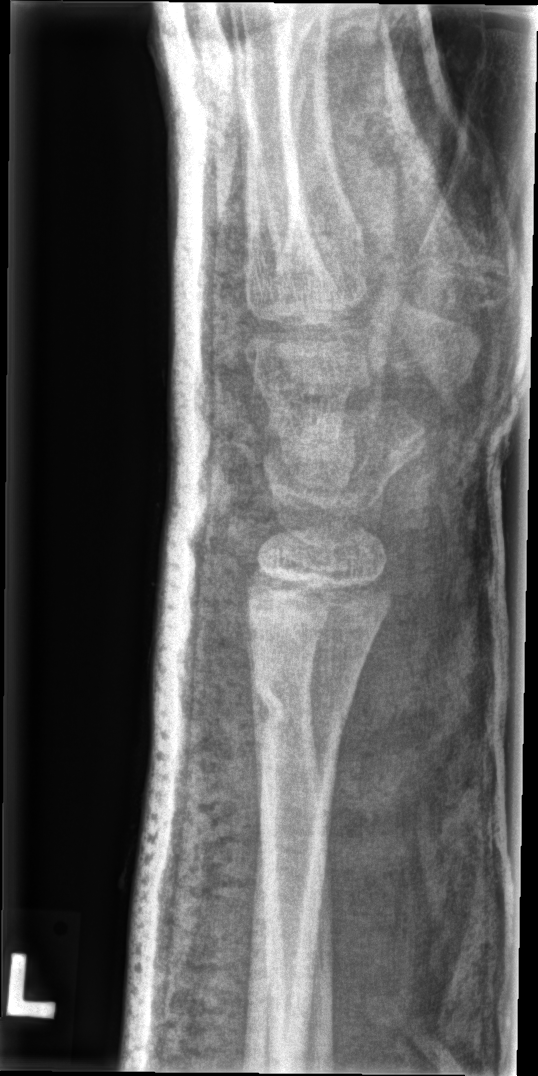 Lateral, left wrist radiograph, in cast, image size 538x1076 —
Q: Is there a fracture?
A: Fracture identified at 247 671 351 732